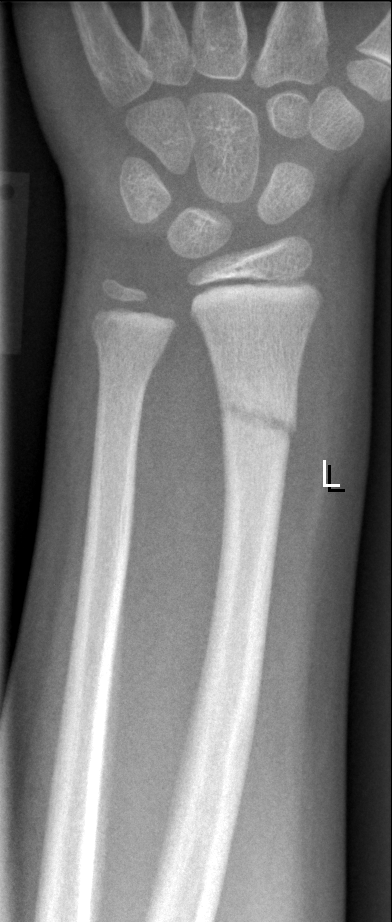 Lt wrist X-ray; frontal view:
Bounding boxes in image-pixel xyxy. Fractures — 212 382 301 452 | 87 319 169 379. Fracture classified AO/OTA 23r-M/3.1; 23u-M/2.1.